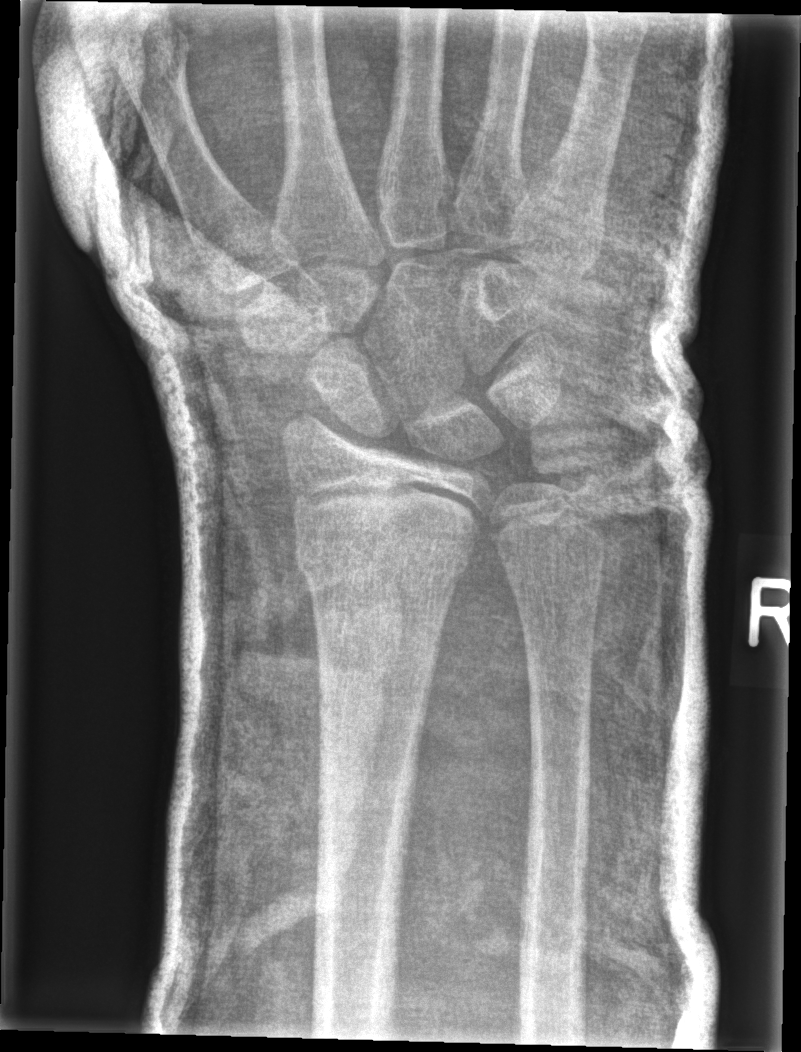

AP view; right wrist X-ray; follow-up.
bone fracture: 294 509 480 587